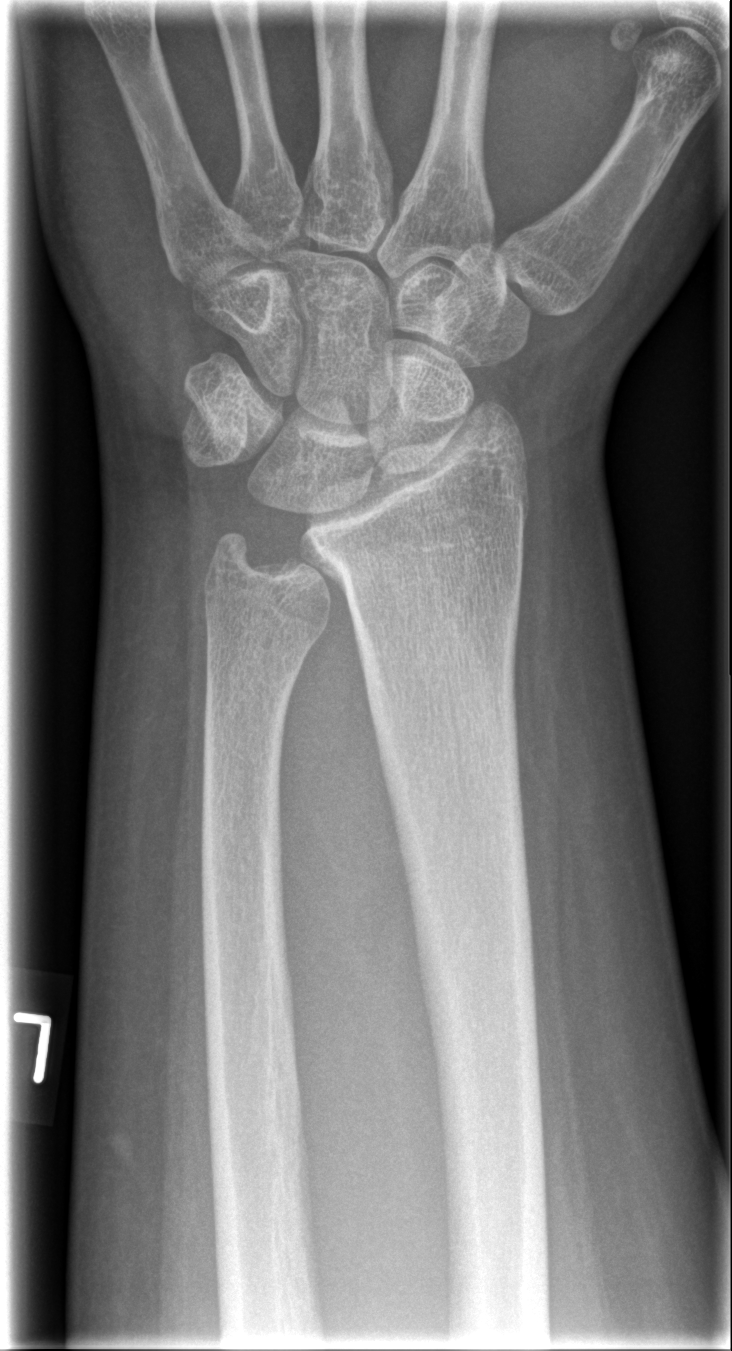 Posteroanterior view; left wrist X-ray; male, 17.4 yo.
Boxes as x1,y1,x2,y2 (top-left / bottom-right, pixel units).
One bone variant at <183,441>-<382,703>.
No fracture annotation.